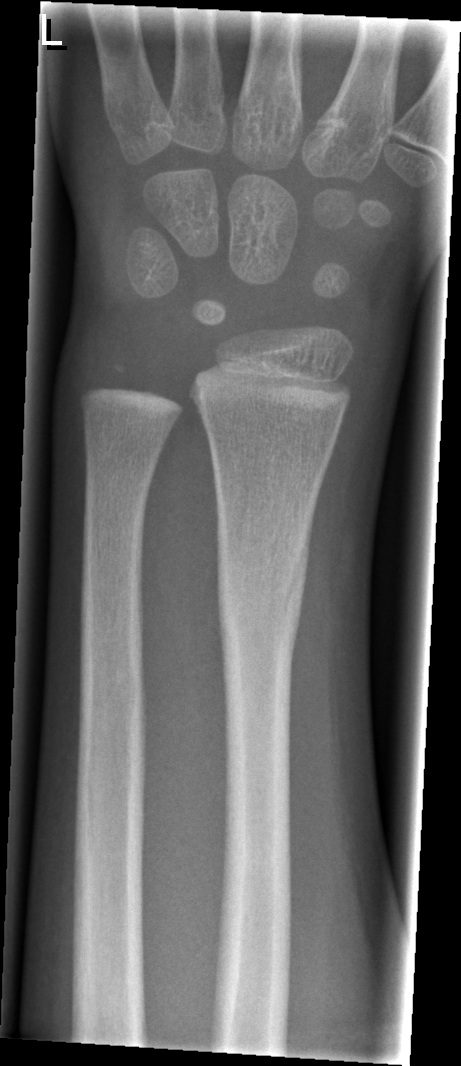
Left wrist plain radiograph of the wrist | PA projection
# coordinates are [x1, y1, x2, y2] in image pixels
ao: 22r-D/1.1
fracture: [x1=213, y1=511, x2=311, y2=661]